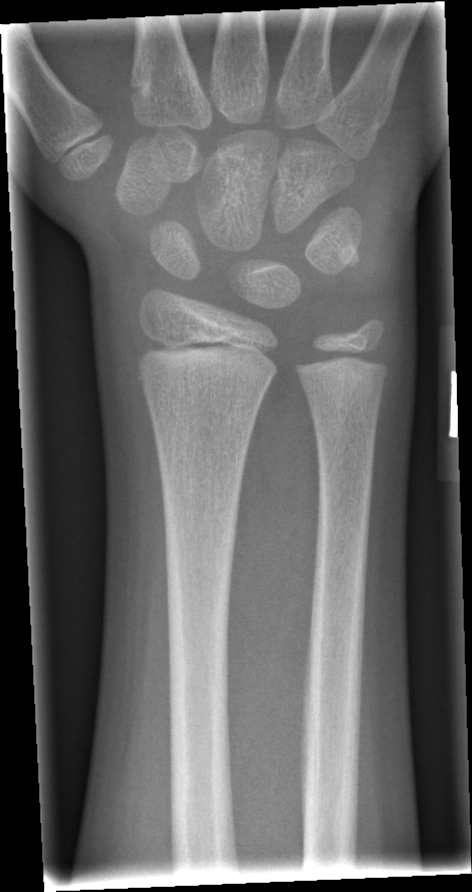 PA projection · Rt wrist X-ray · age 7.7 y, girl · acquired on Siemens · 472 x 892 px
Findings: No fracture bounding box.